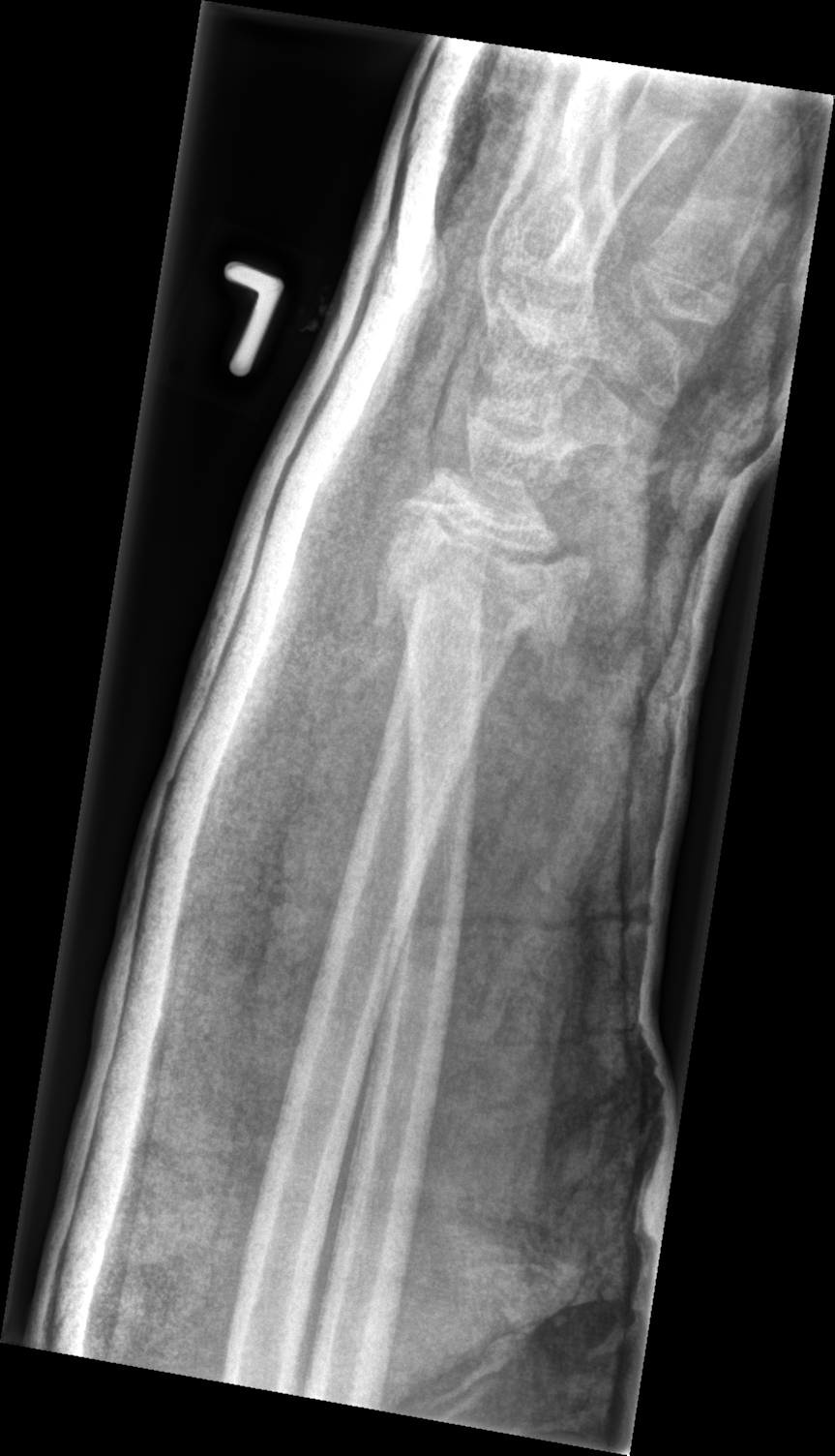
Lateral · left wrist X-ray · 12.4-year-old girl · cast present
Findings: AO/OTA classification: 23r-M/3.1; 23u-E/7. Fracture — [369, 534, 591, 660].